Lt wrist X-ray | posteroanterior view | 9-year-old female | subsequent exam | image width 70.8 mm:

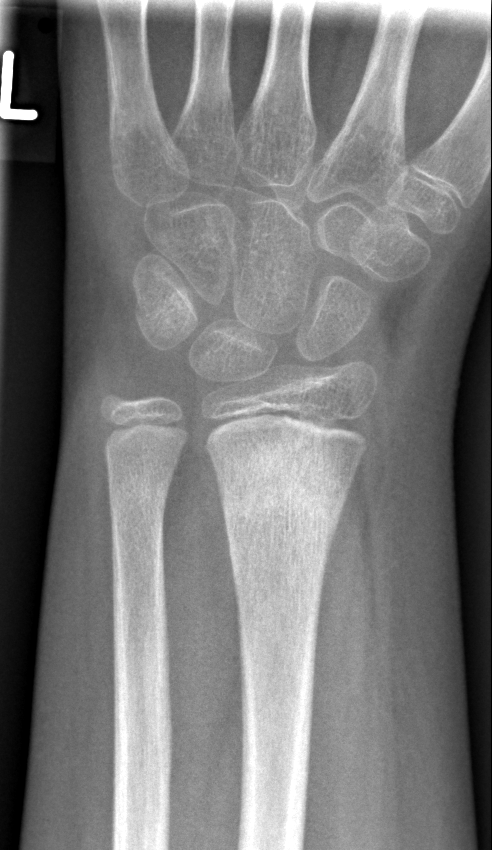 Bounding boxes in image-pixel xyxy.
Osteopenic.
Fx — bbox(213, 436, 357, 543) bbox(105, 470, 172, 522).
Fracture classified AO/OTA 23r-M/3.1; 23u-M/2.1.